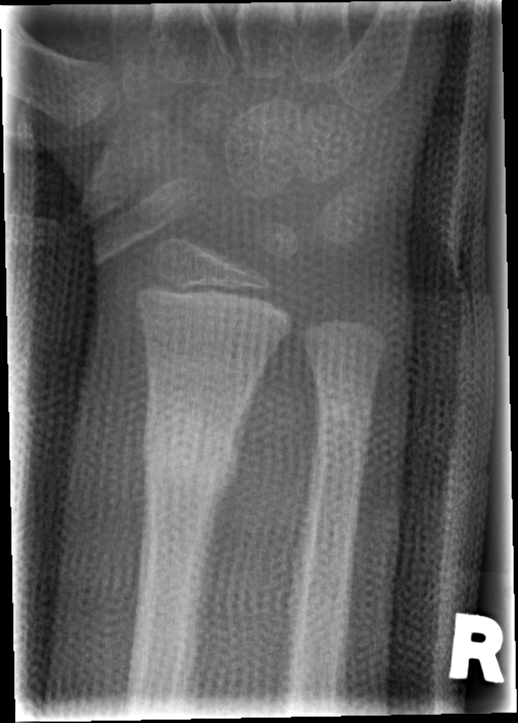 Rt plain radiograph of the wrist · AP · 5.8y M · cast in situ · 518 by 723 pixels:
(pixel coordinates, top-left origin, xyxy)
Bone fracture: [x1=138, y1=408, x2=240, y2=490] [x1=314, y1=384, x2=376, y2=441]
AO/OTA: 23-M/2.1